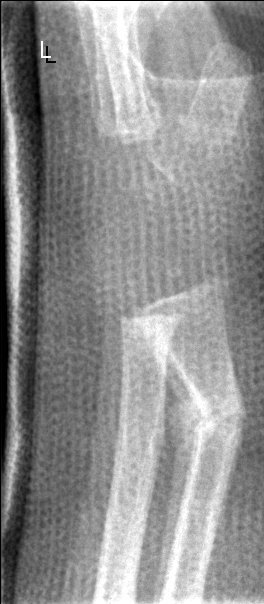 L wrist X-ray, lateral projection, boy, 1 yo
Pixel coordinates, top-left origin, xyxy.
Periosteal reaction — <156,357>-<199,602>.
Fracture identified at <178,386>-<254,447>.
AO/OTA classification: 23r-M/3.1; 23u-M/2.1.